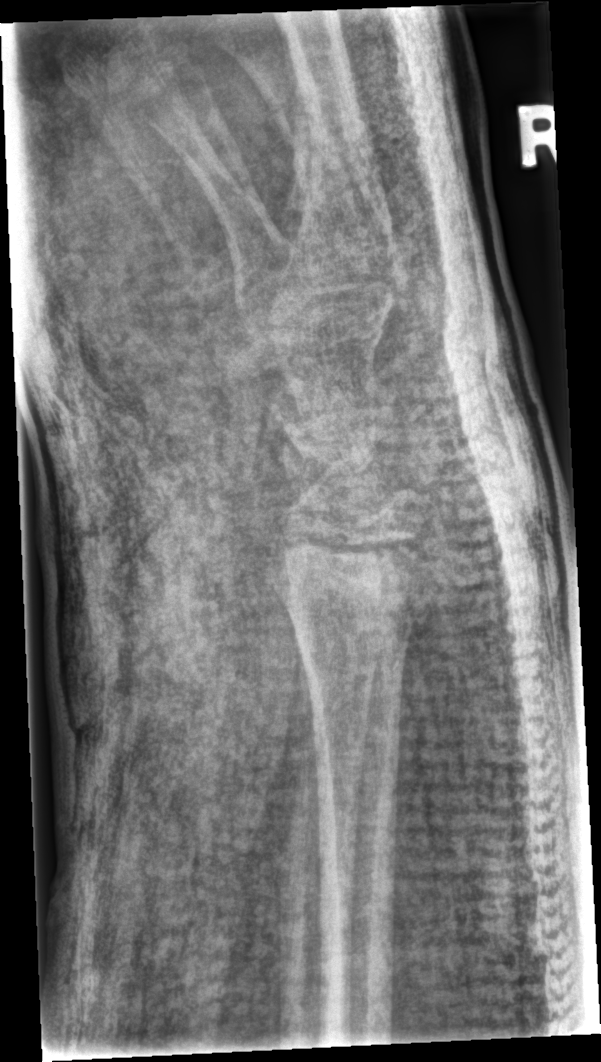 R wrist radiograph · lateral view · age 14 y, male · imaged through cast · image 86.5 mm wide · image size 601x1062
(pixel coordinates, top-left origin, xyxy)
Fx: bbox(282, 532, 437, 646)